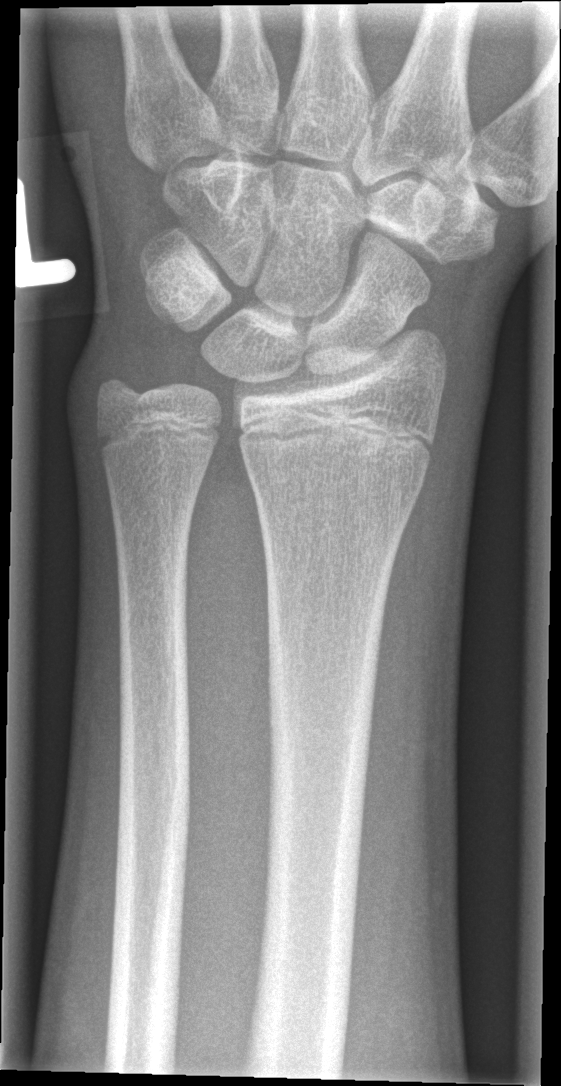
Frontal view, left wrist X-ray, image 80.8 mm wide
fracture: none labeled